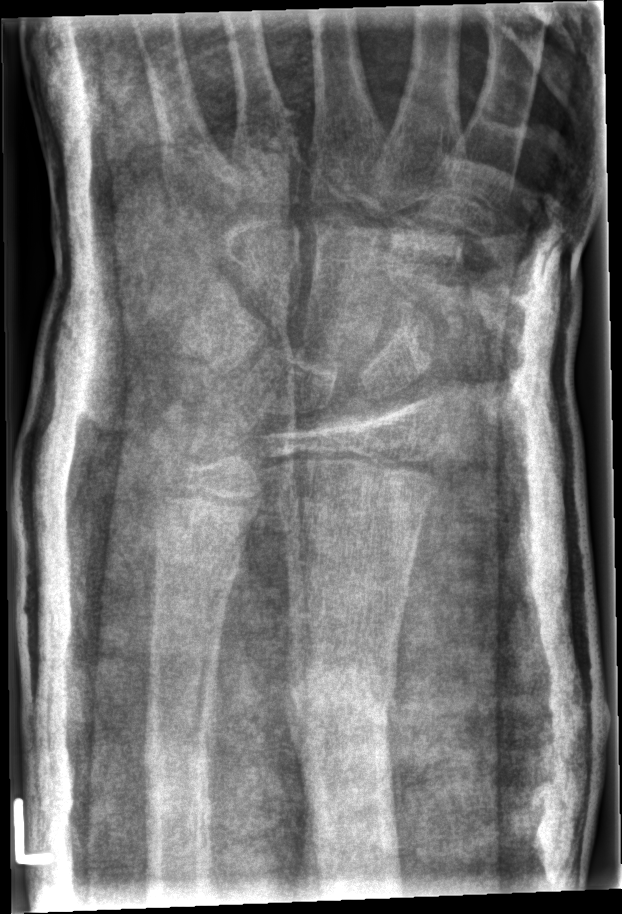 Posteroanterior view; left wrist XR; 9.8y F; follow-up; cast in situ
- Fractures — [x1=277, y1=657, x2=403, y2=753] [x1=146, y1=524, x2=245, y2=590] [x1=139, y1=728, x2=218, y2=808].
- Fracture classified AO/OTA 22r-D/4.1; 22u-D/2.1; 23u-M/2.1.